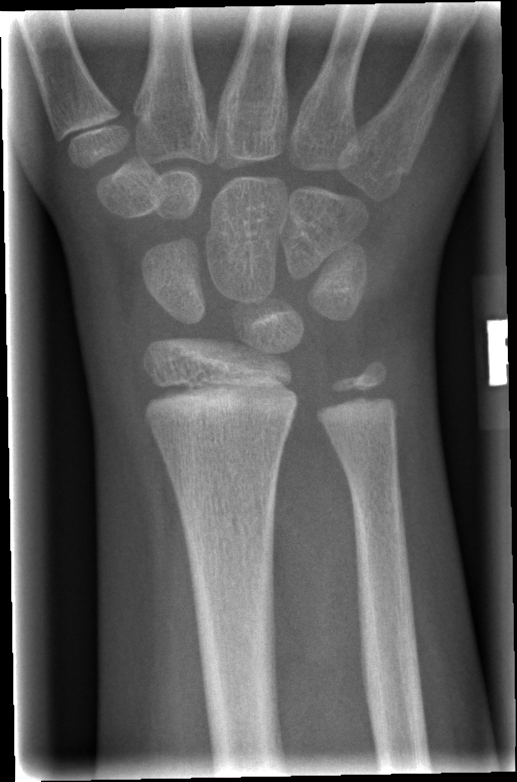
Rt wrist XR · frontal projection · acquired on Siemens:
Bone fracture = none labeled